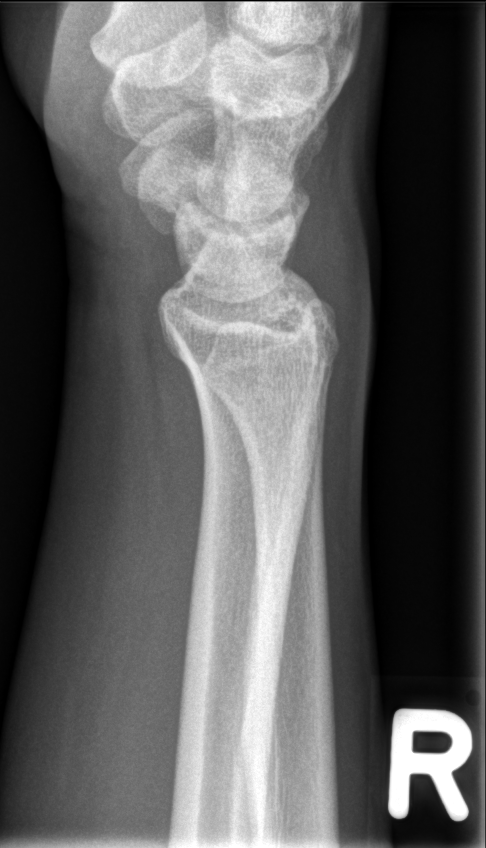 Lateral projection; right wrist radiograph; subsequent exam:
AO/OTA classification: 72B(b).
Fracture: present but not clearly seen in this view.